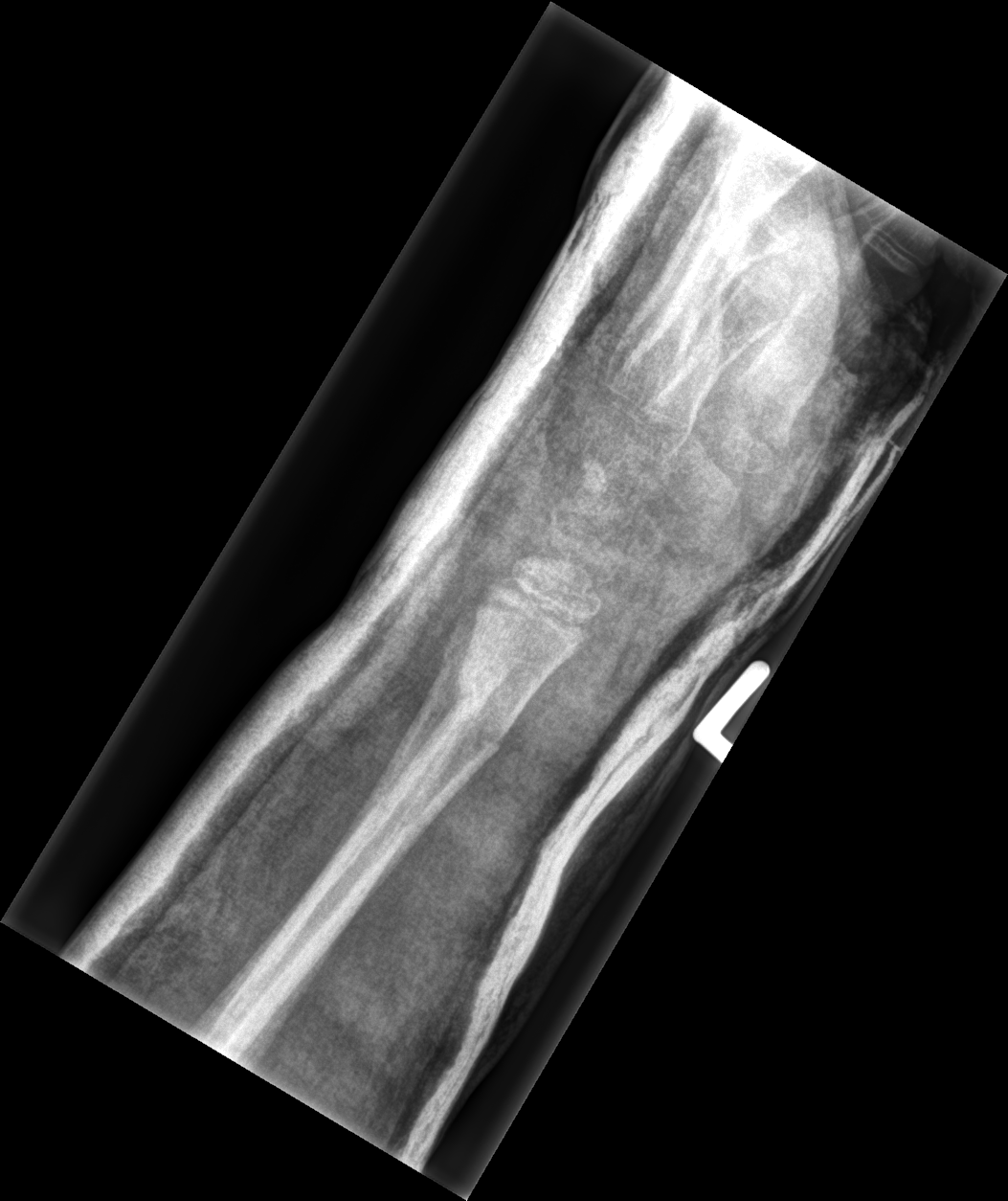 Left wrist X-ray | lat view | cast present | image width 151.6 mm
Bone fractures — bbox(451, 664, 525, 760) bbox(440, 644, 510, 697).